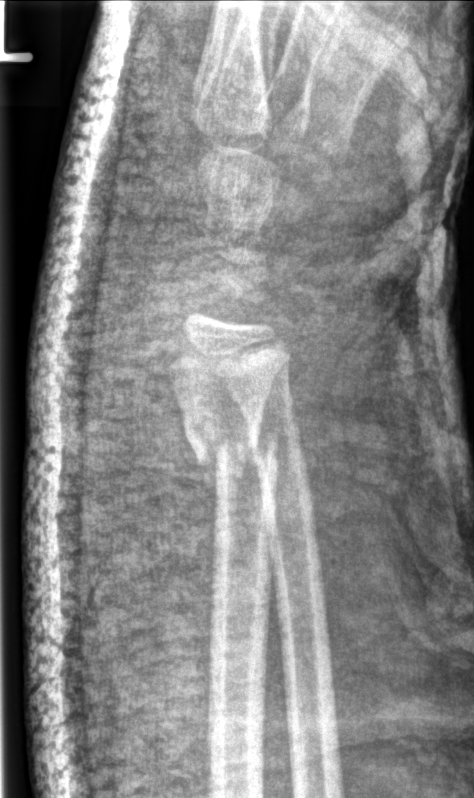
Lt wrist X-ray; lateral; cast present:
Pixel coordinates, top-left origin, xyxy. Fracture: [175, 411, 284, 481].